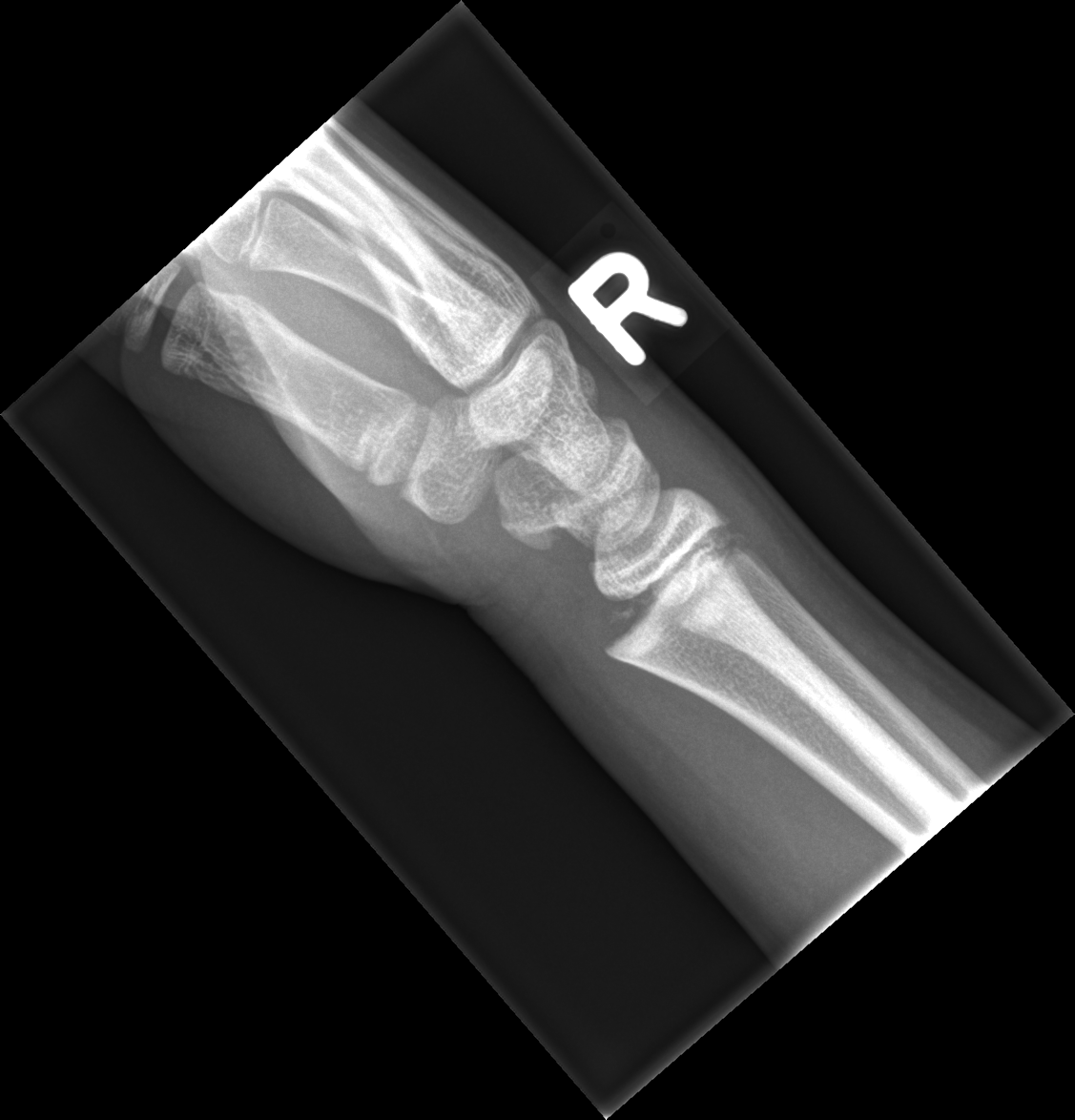 Lateral projection, Rt pediatric wrist radiograph, index exam, image 162.3 mm wide
Pixel coordinates, top-left origin, xyxy. Fracture — [x1=602, y1=508, x2=748, y2=673]. AO/OTA classification: 23r-E/1.